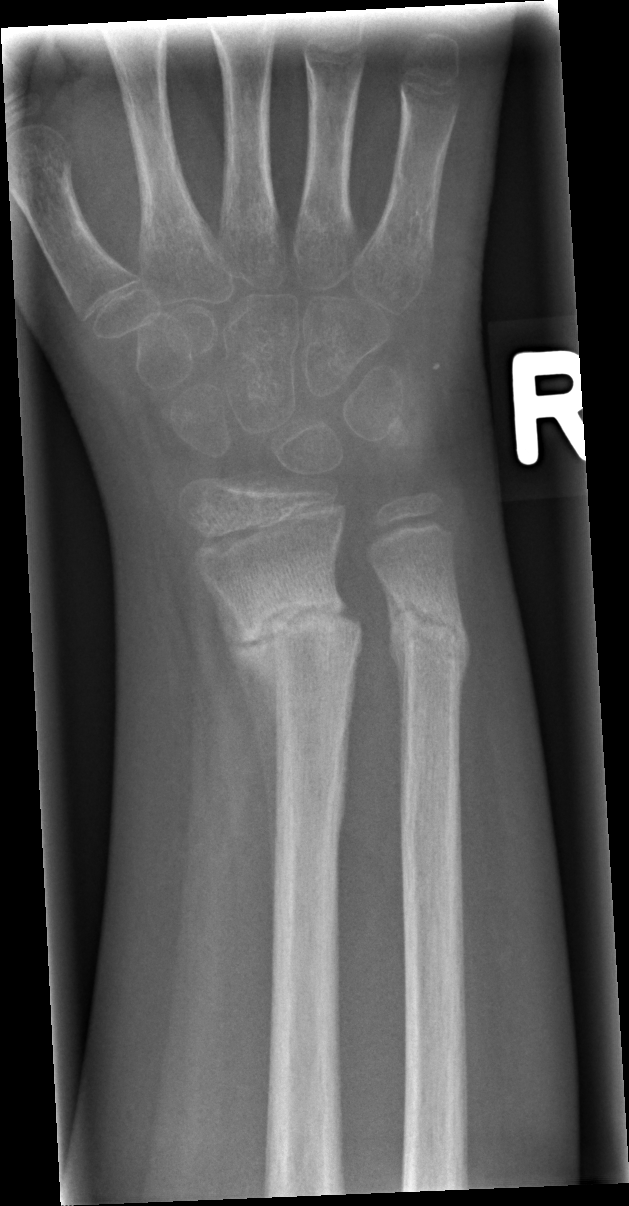
AP view, right pediatric wrist radiograph, 8.4-year-old male, subsequent exam.
Fracture: <357,573>-<476,679> <202,599>-<367,675>. AO/OTA classification: 23-M/3.1. Two periosteal reaction at <209,588>-<279,882> <386,590>-<412,793>.